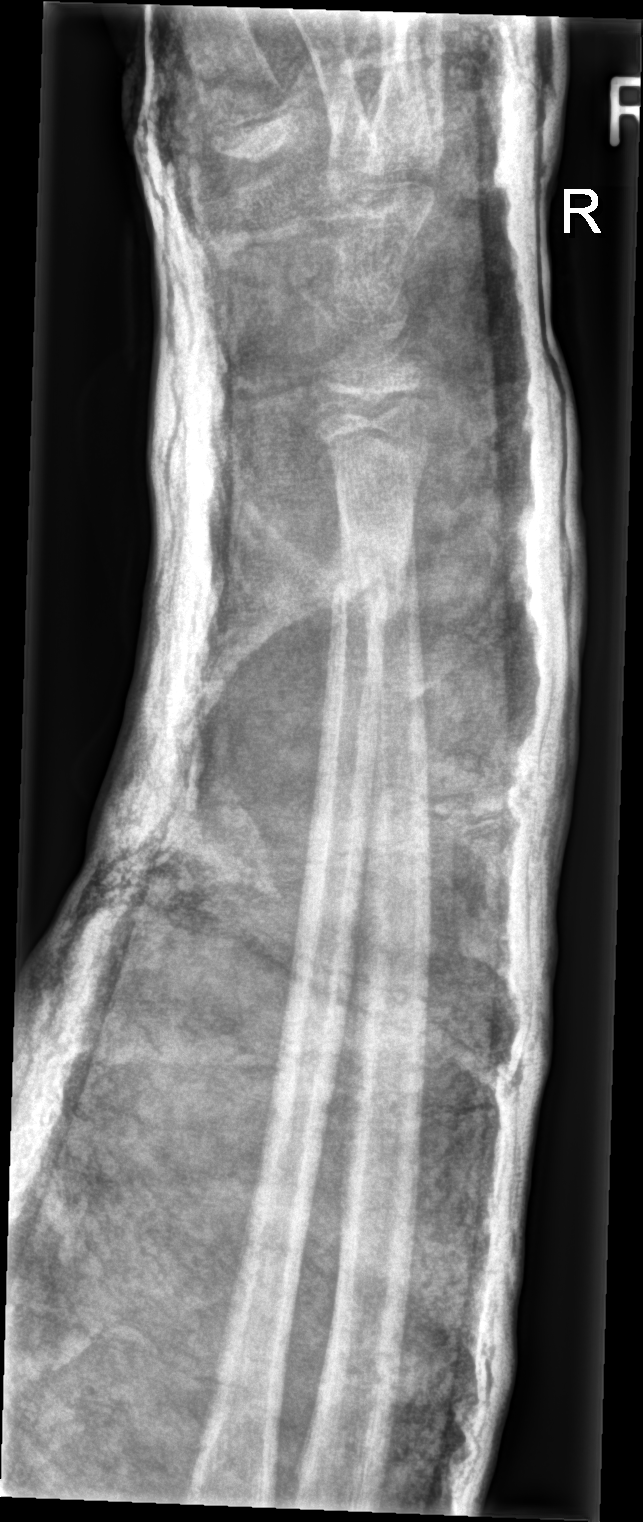
Lateral projection; R wrist radiograph; pediatric patient (girl, age 9.3); 92.6 mm image width:
* Boxes as x1,y1,x2,y2 (top-left / bottom-right, pixel units).
* Fracture classified AO/OTA 23r-M/3.1; 23u-M/2.1.
* Fracture identified at 320 538 410 626.